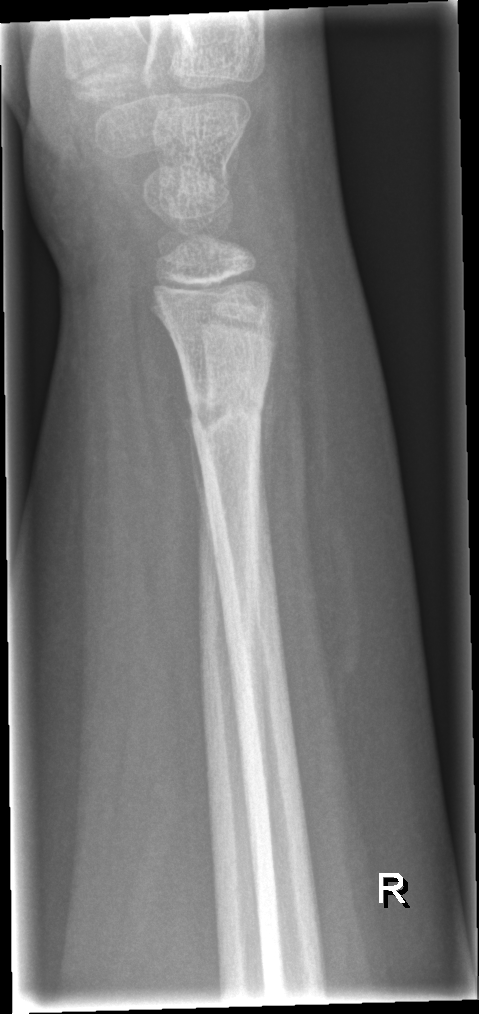
Lateral projection | Rt wrist radiograph | Siemens —
FINDINGS: Reduced bone mineral density. Periosteal thickening identified at (183, 380, 215, 557), (258, 342, 277, 544). AO/OTA classification: 23r-M/3.1. Bone fracture: (182, 376, 269, 436).